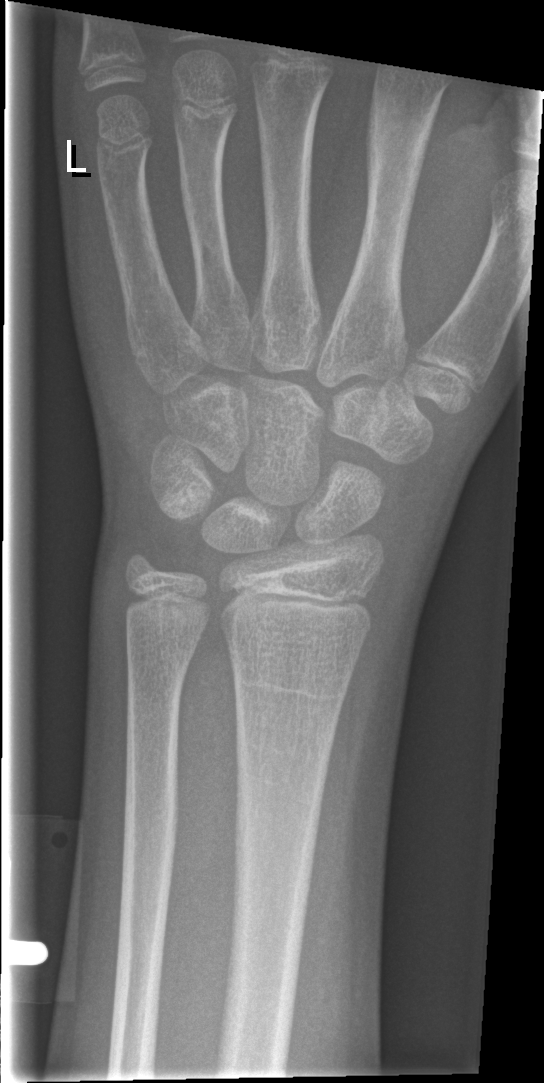

Lt wrist plain film · frontal view · 10.3y F · Siemens —
- Fracture: none labeled.